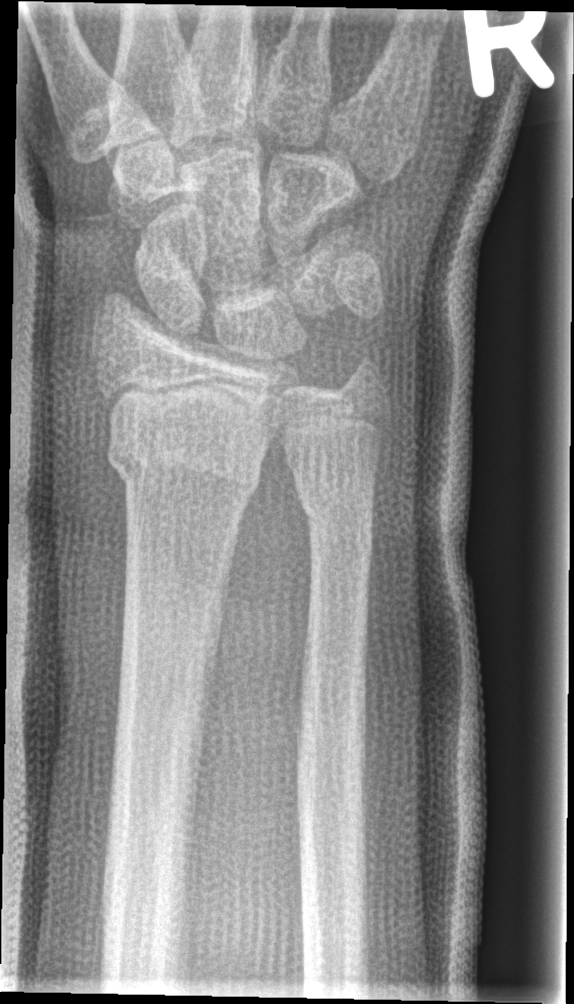
Rt plain radiograph of the wrist | PA/AP projection | detector: Siemens
Fracture classified AO/OTA 23r-M/3.1; 23u-M/2.1. Two Fx at (left=104, top=428, right=262, bottom=494) (left=292, top=477, right=380, bottom=534).